Frontal; left wrist plain film; detector: Siemens. 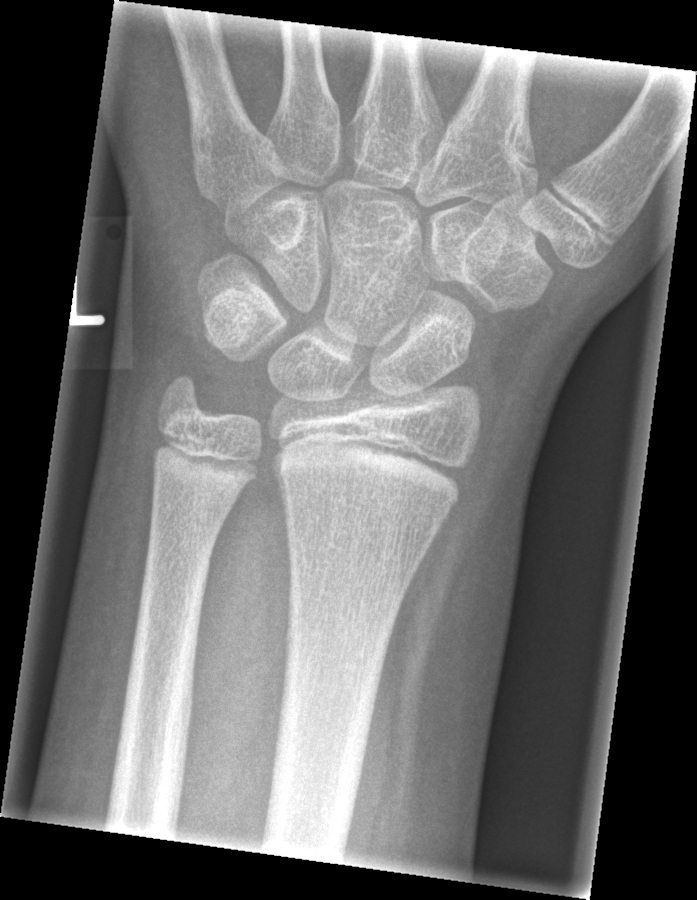

No Fx annotated.